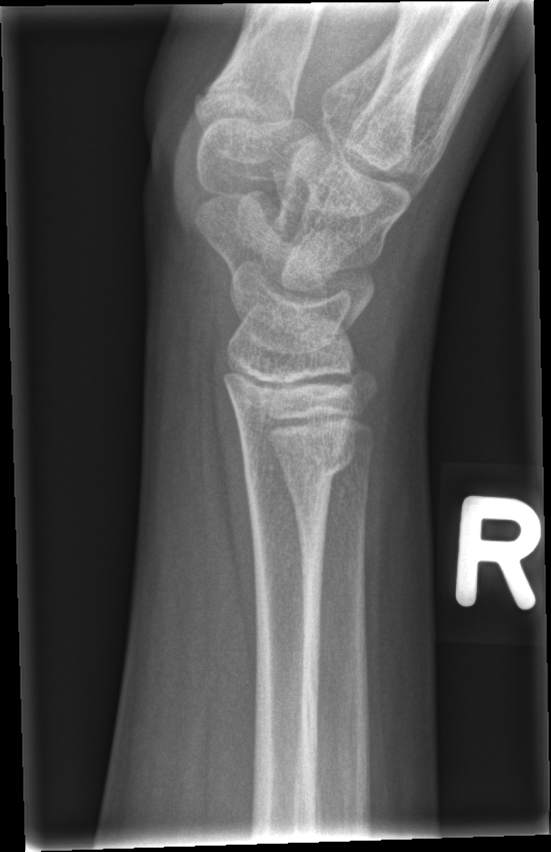 Lat | R wrist XR | girl, 10.5 yo | initial study | image width 79.3 mm | 551 by 852 pixels
Coordinates are [x1, y1, x2, y2] in image pixels. Fracture — [x1=237, y1=428, x2=360, y2=496]. AO code 23-M/2.1.